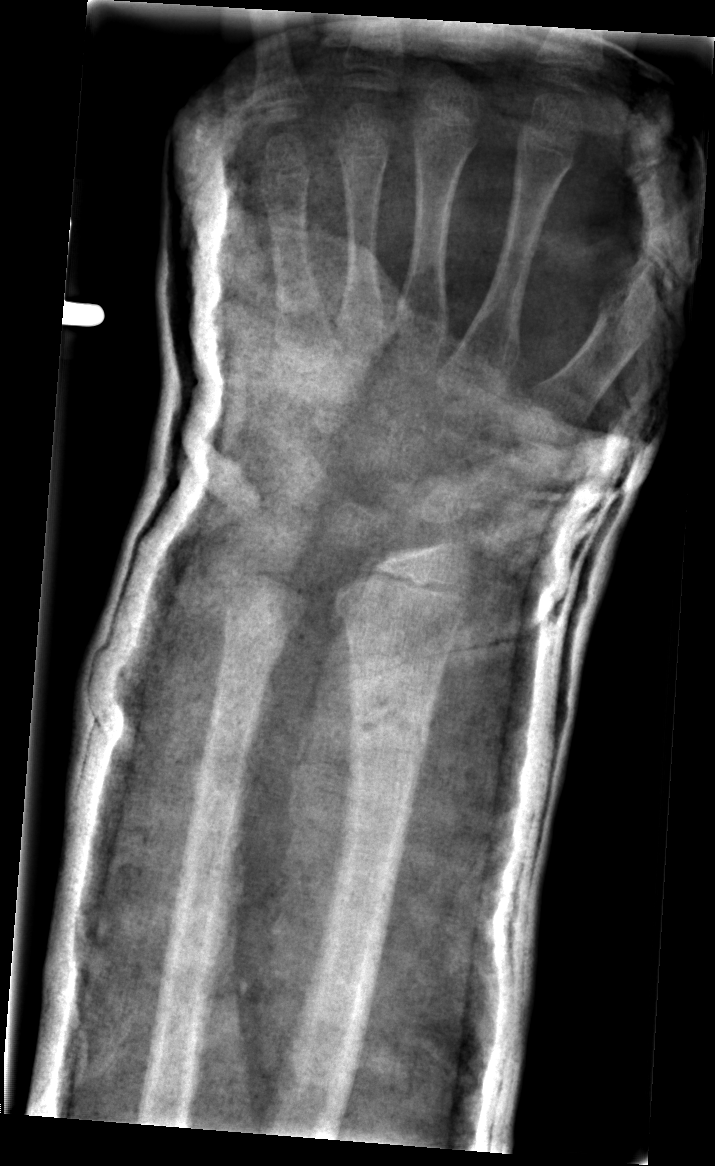

PA/AP projection | Lt wrist XR | girl, 5.5 yo | in cast
{"fracture": "(341, 671, 438, 765), (218, 597, 295, 671)"}